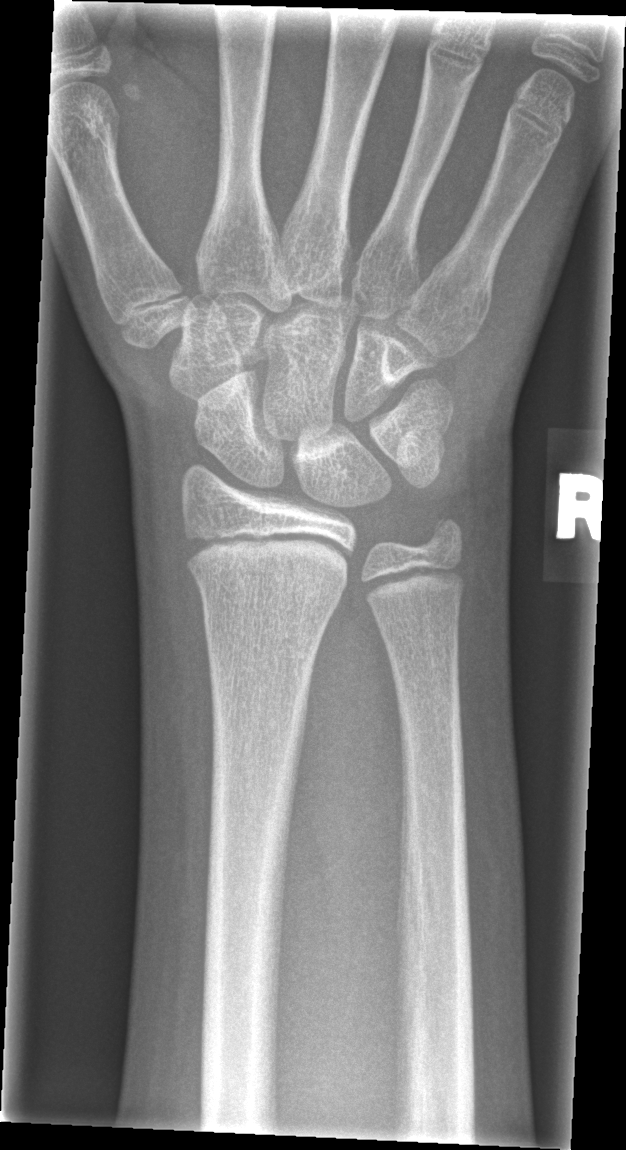 Right wrist plain radiograph of the wrist | PA/AP projection | 11.7-year-old female | 626 x 1150 px
Boxes as x1,y1,x2,y2 (top-left / bottom-right, pixel units). Fractures — <187,556>-<352,608> <407,502>-<469,568>.